Lateral projection | right plain radiograph of the wrist.
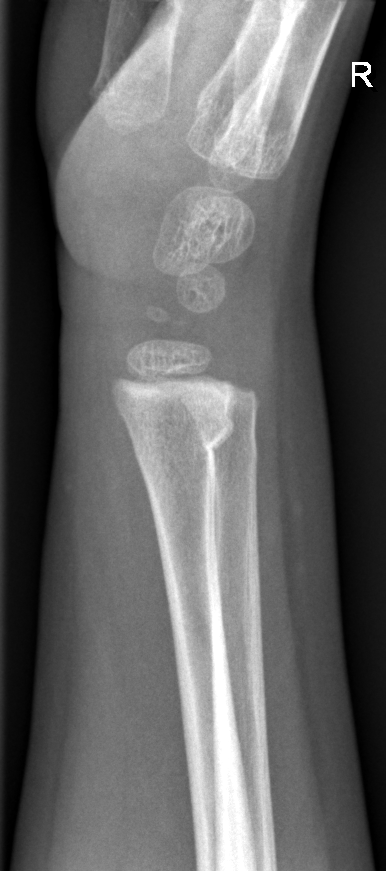 Bone fracture: 2 @ <127,404>-<238,470>, <191,409>-<265,473>
Pronator sign: <88,329>-<203,803>